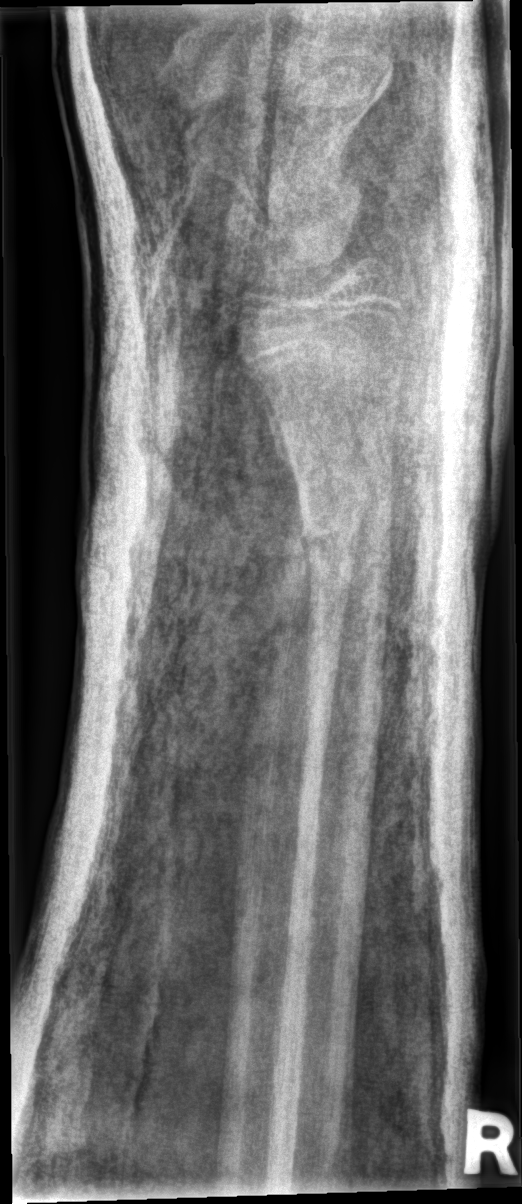 Right wrist radiograph | lat projection | age 13.7 y, male | subsequent exam | in cast | image size 522x1204:
Fx: bbox(296, 493, 394, 598)